Lat projection, left wrist radiograph, 11.3-year-old female.
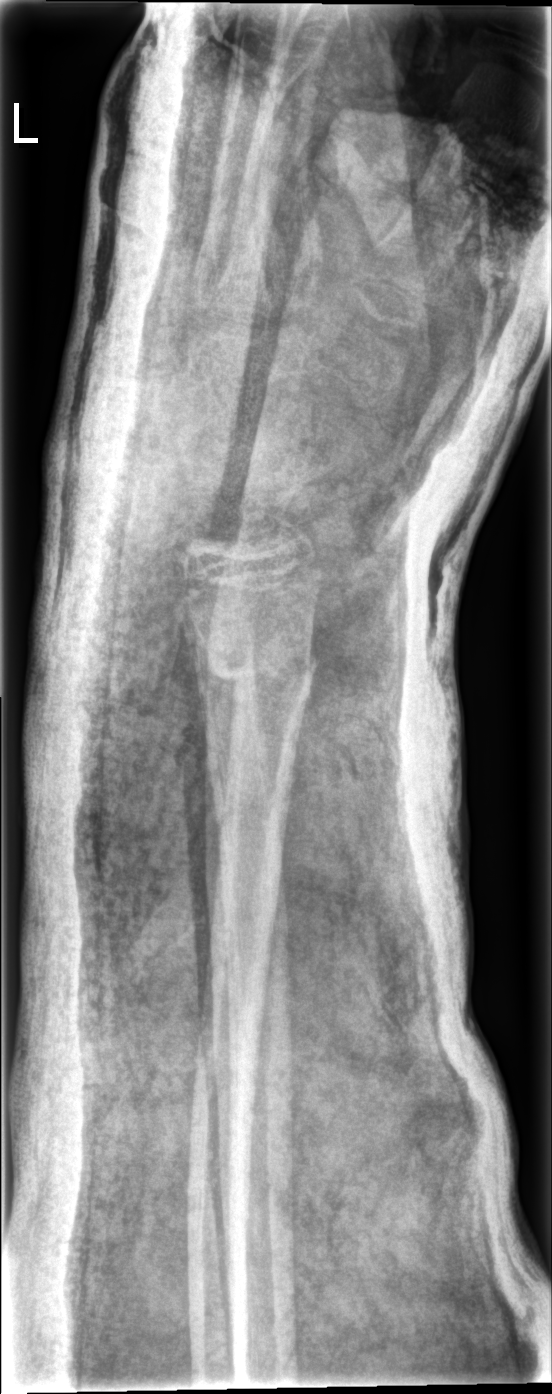
Fracture — 200 643 325 699.